Right pediatric wrist radiograph; PA/AP view; boy, 12.6 yo; follow-up study; cast present; image 103.5 mm wide; 719 by 1258 pixels —

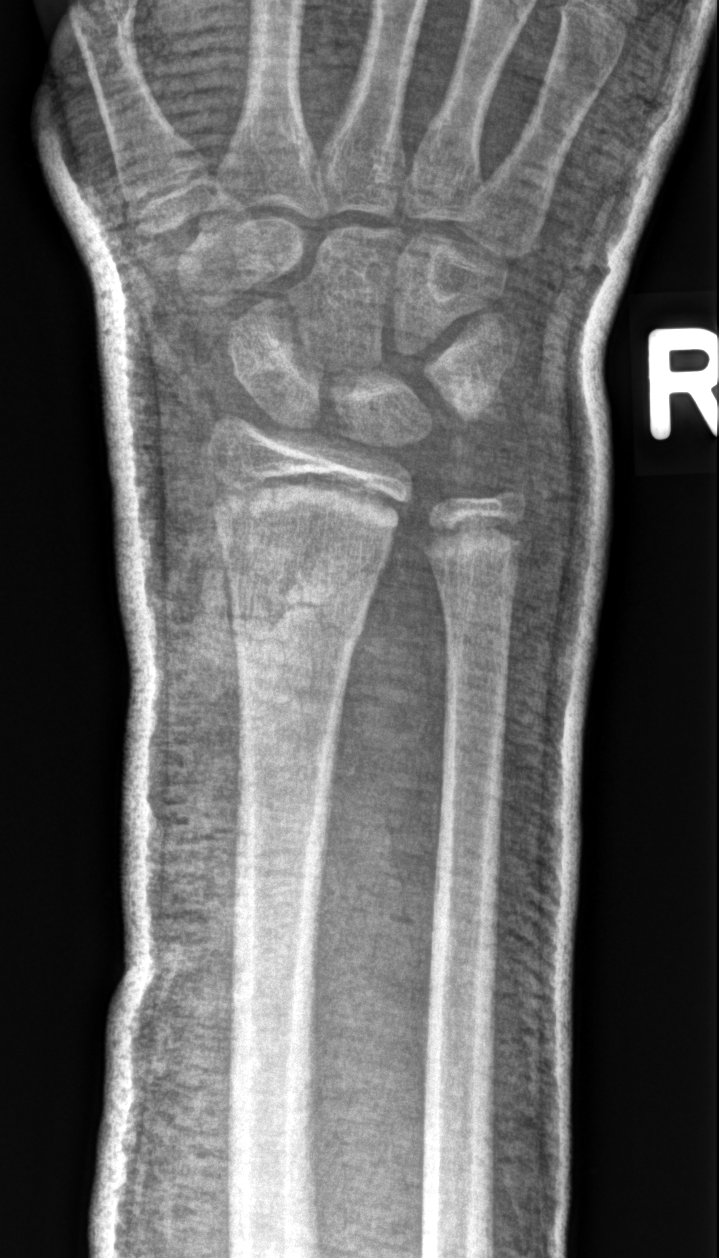

fracture: 1 @ bbox(228, 582, 374, 658)
ao: 23r-M/3.1